Lateral view · left wrist XR · follow-up 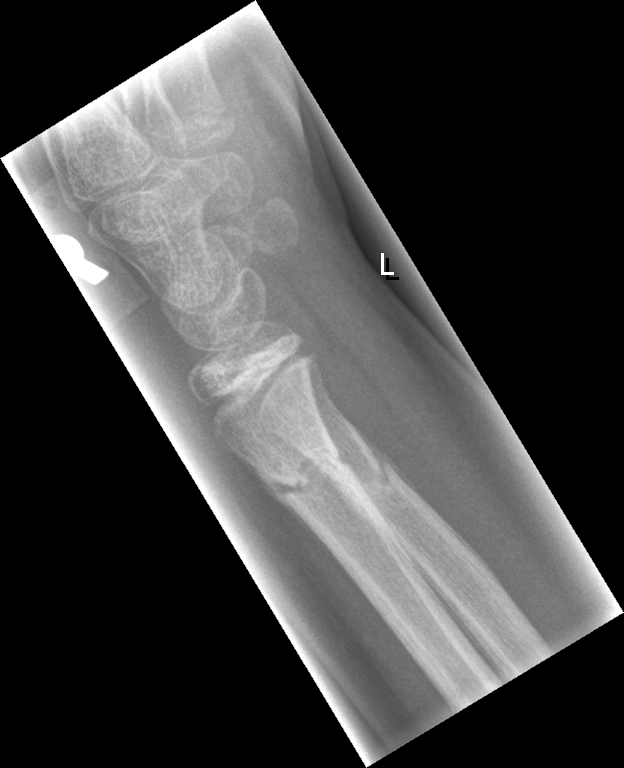 - Two bone fractures at 258 439 356 504; 350 440 395 495.
- Osteopenic.
- Fracture classified AO/OTA 23r-M/3.1; 23u-M/2.1.